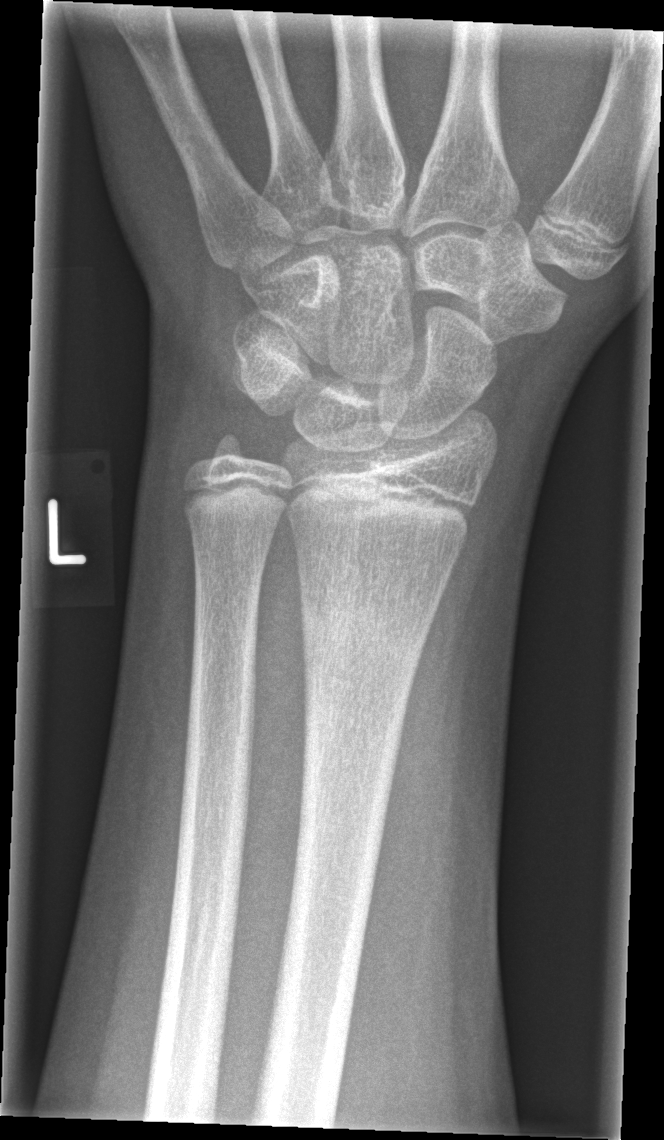 PA projection | left wrist radiograph | 11.5y F | image 95.6 mm wide —
Boxes as x1,y1,x2,y2 (top-left / bottom-right, pixel units). One bone fracture at (left=296, top=597, right=431, bottom=677).